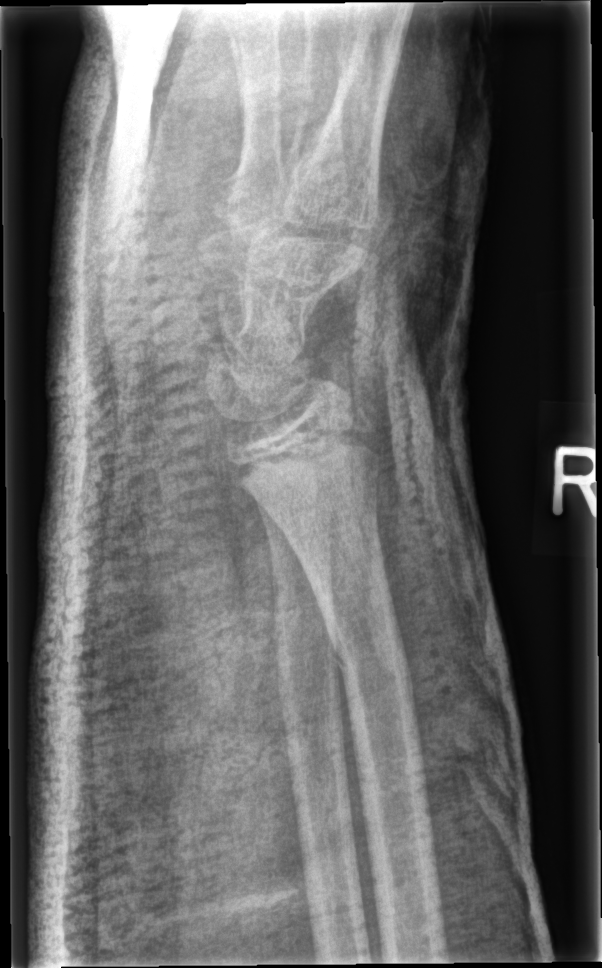

Right plain radiograph of the wrist | lateral view | image width 86.7 mm:
(boxes as x1,y1,x2,y2 (top-left / bottom-right, pixel units))
AO classification: 23r-M/2.1
Fx: 1 @ [324, 618, 409, 677]